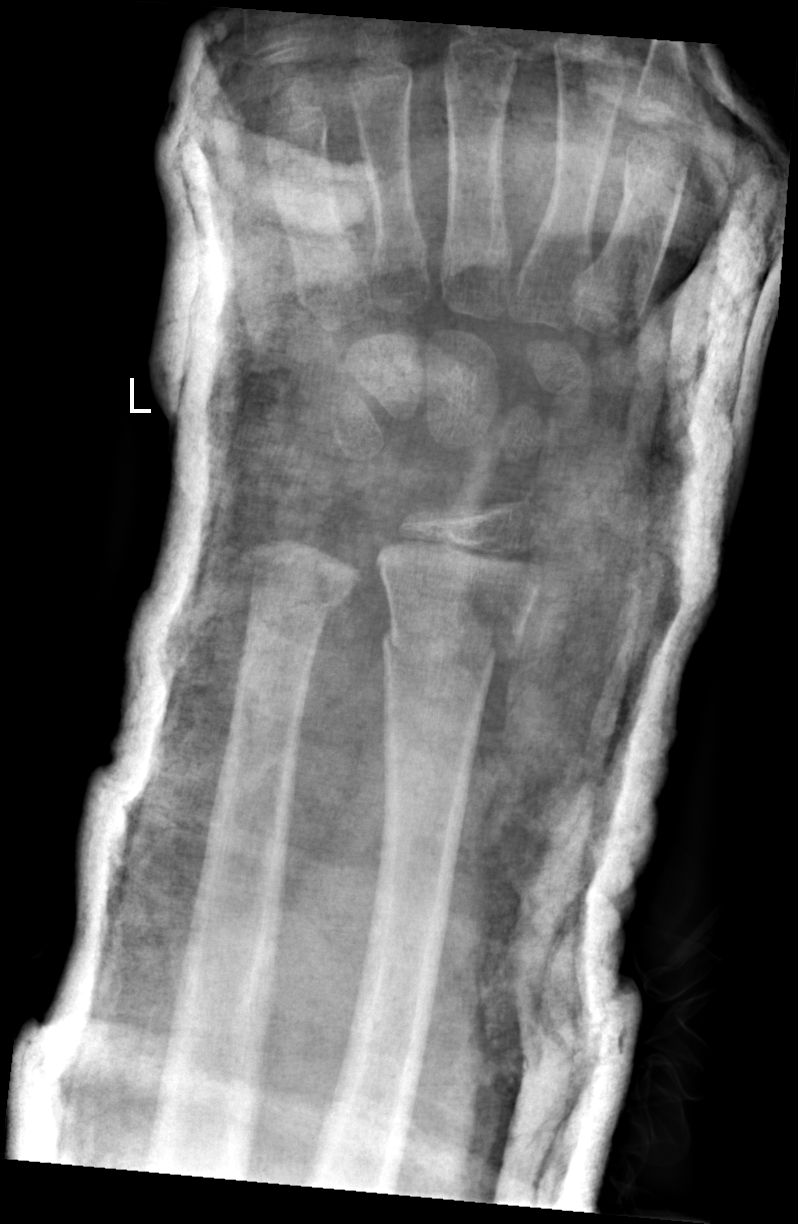 L wrist plain film | frontal view | age 6.1 y, male | cast in situ | 798x1224:
FINDINGS — AO code 23r-M/3.1; 23u-M/2.1. Two Fx at [x1=380, y1=615, x2=527, y2=672]; [x1=241, y1=578, x2=354, y2=641].